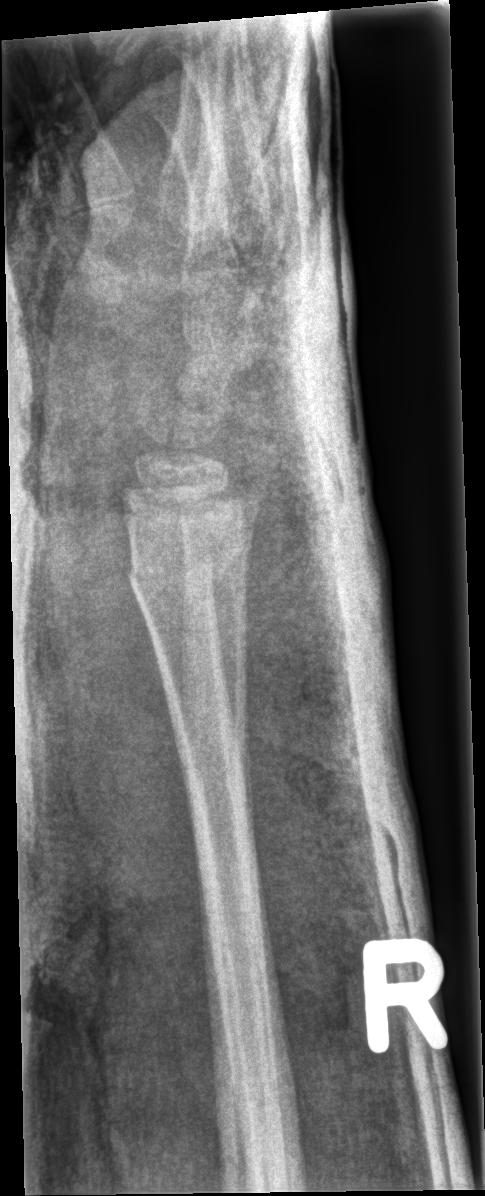
Lateral; right wrist radiograph; pediatric patient (boy, age 7.3); follow-up study; 485x1196 —
Bone fracture — (125, 531, 249, 601).